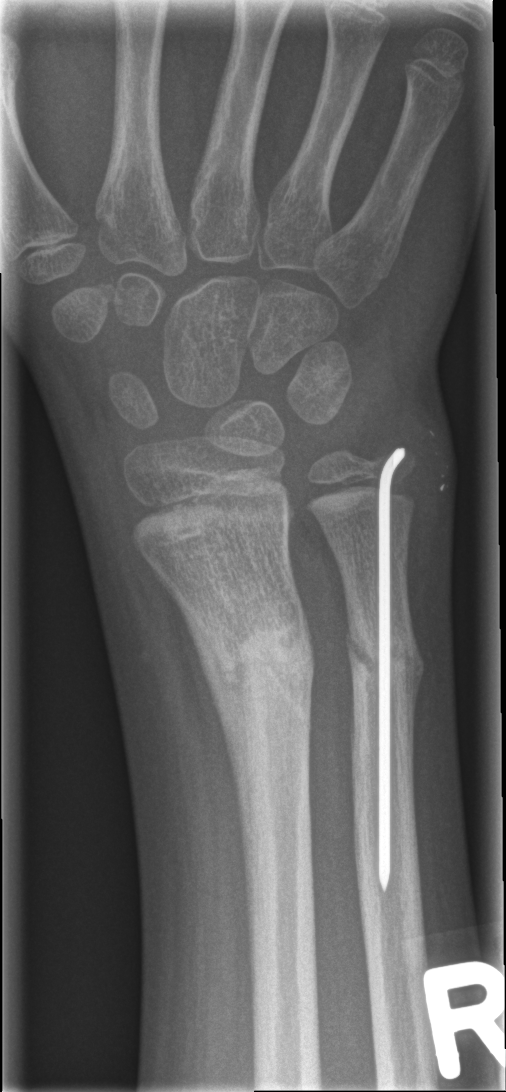 Frontal | right pediatric wrist radiograph | follow-up study | acquired on Siemens
Findings: Fx identified at (left=203, top=603, right=320, bottom=713) (left=344, top=626, right=422, bottom=699). Periosteal thickening — (left=151, top=562, right=252, bottom=942); (left=404, top=593, right=426, bottom=782). Metallic implant identified at (left=376, top=446, right=407, bottom=897).